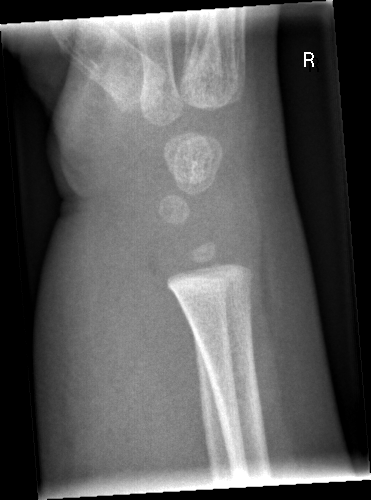

Lat view · right wrist pediatric wrist radiograph · presentation radiograph:
No fracture annotation.